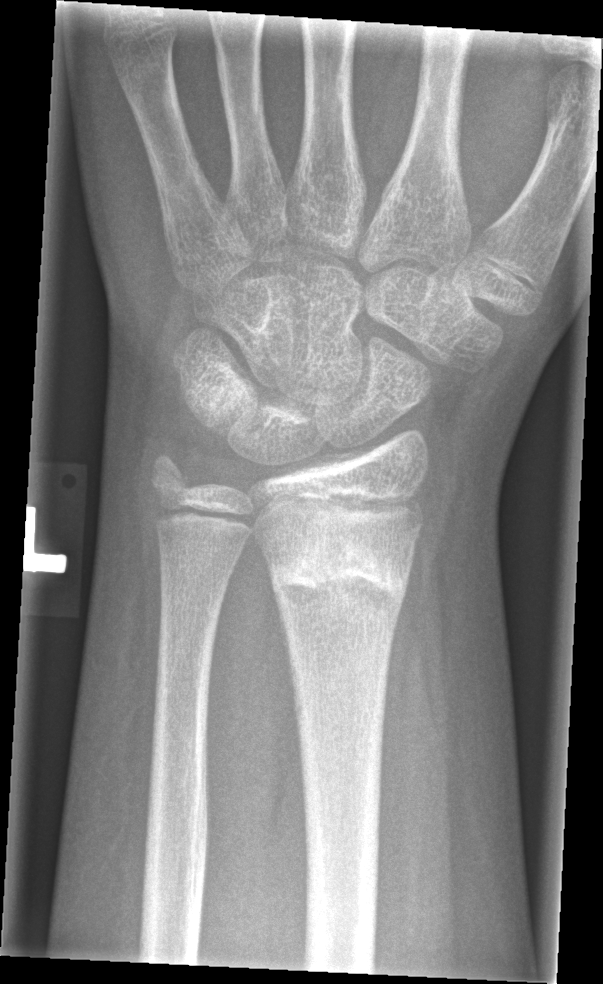
L wrist plain film; PA projection; age 10.1 y, female; follow-up study; Siemens
AO classification = 23r-M/3.1; 23u-E/7
Fracture = [x1=262, y1=529, x2=413, y2=623], [x1=144, y1=448, x2=197, y2=501]